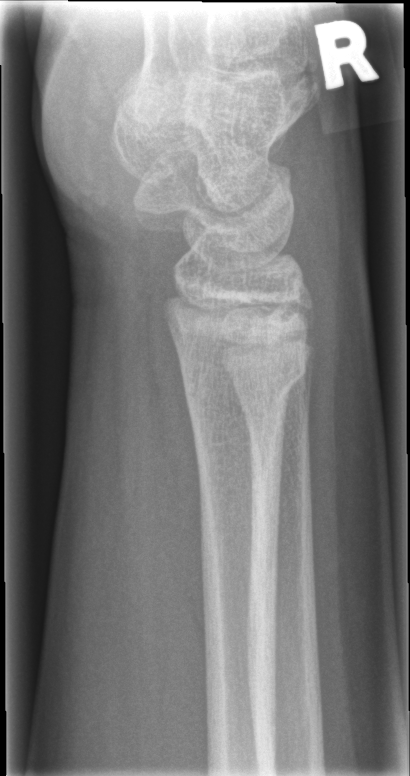
Lat view, right wrist plain radiograph of the wrist, age 11.6 y, male —
Bone fracture: 177,348,310,416.